L wrist plain film; lateral; boy, 11.2 yo; detector: Siemens

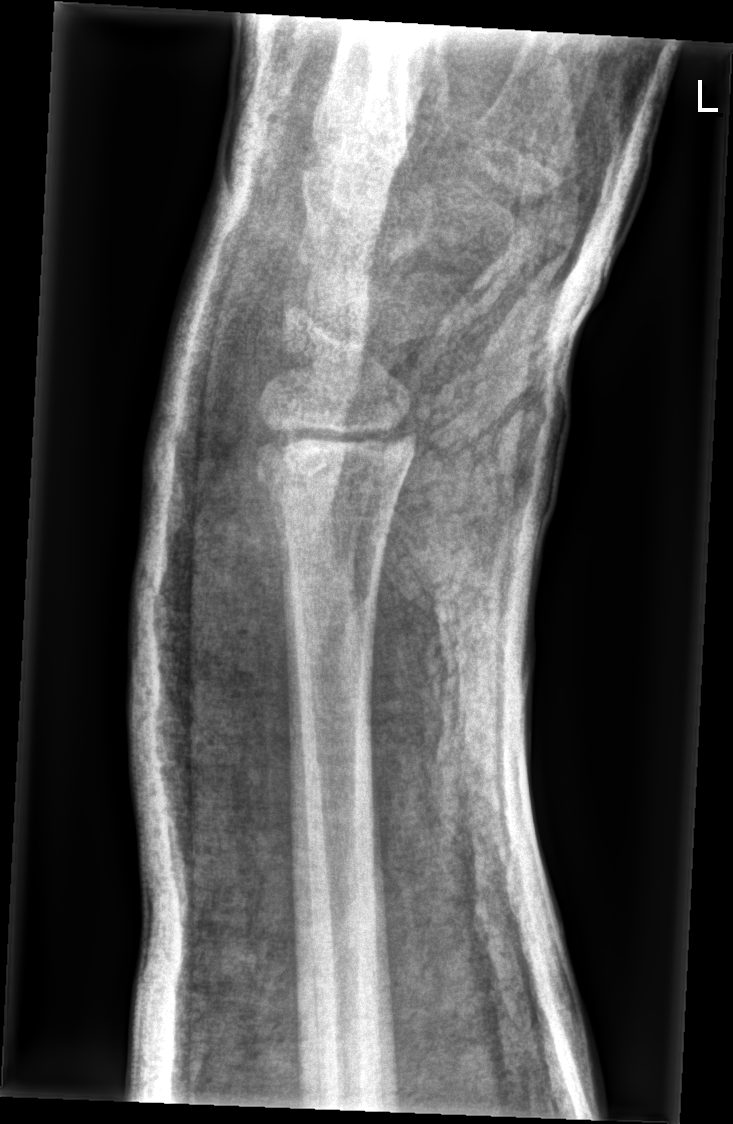

Fx: [246, 411, 420, 529].
Fracture classified AO/OTA 23r-E/2.1; 23u-E/7.